Frontal projection; Rt pediatric wrist radiograph; pediatric patient (female, age 7.5); in cast
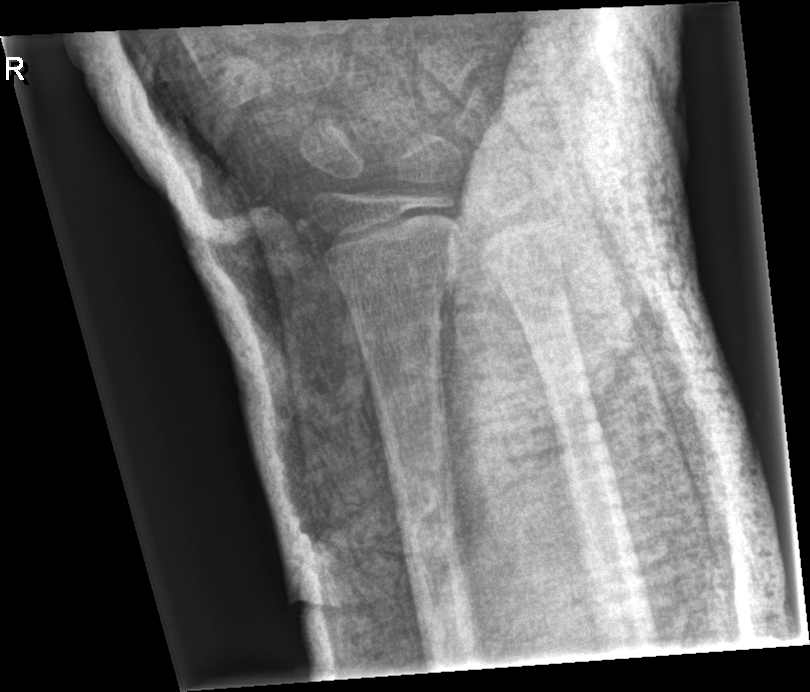

Fracture classified AO/OTA 23r-E/2.1.
Fx — 324,222,468,300.